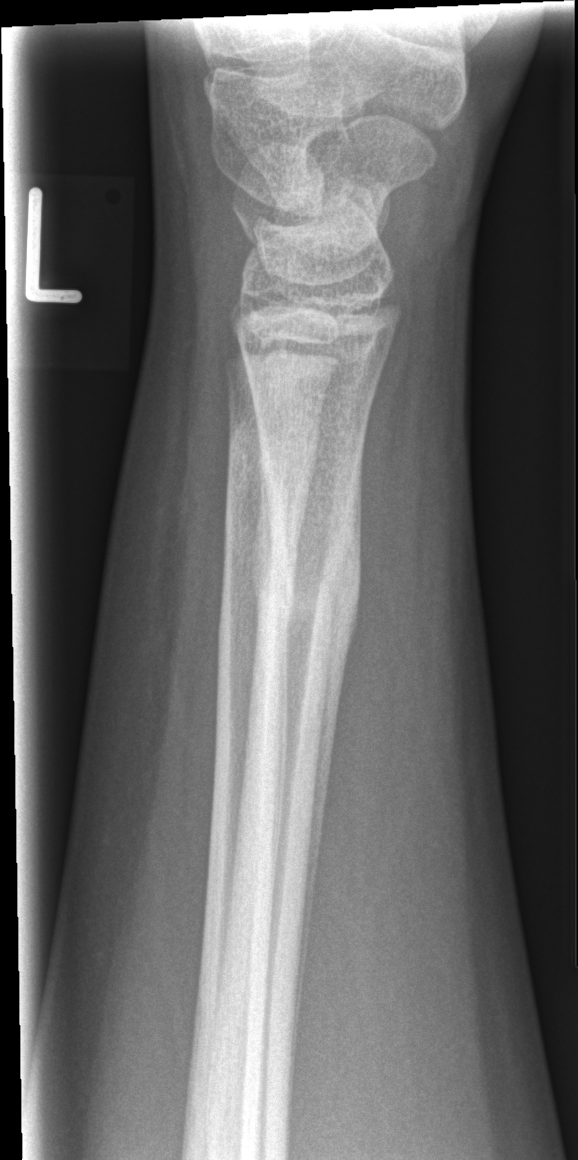 Lt pediatric wrist radiograph · lateral projection · age 11.5 y, male · image size 578x1160
Q: Locate any periosteal reaction.
A: Periosteal thickening identified at bbox(297, 446, 362, 1029)
Q: AO code?
A: AO code 22r-D/4.1; 23u-M/3.1
Q: Fracture present?
A: Two fractures at bbox(252, 450, 366, 720), bbox(222, 402, 322, 530)